PA projection | L wrist radiograph.

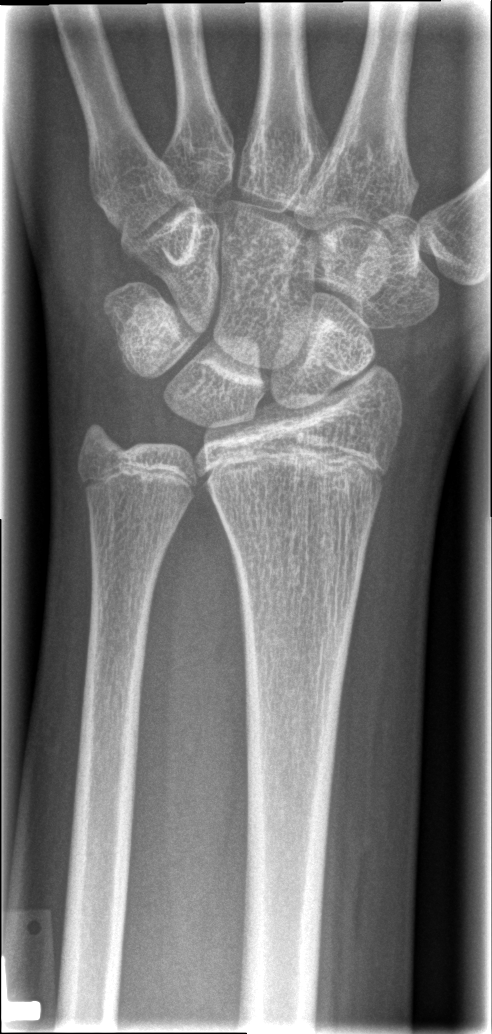
- Fracture: none labeled.